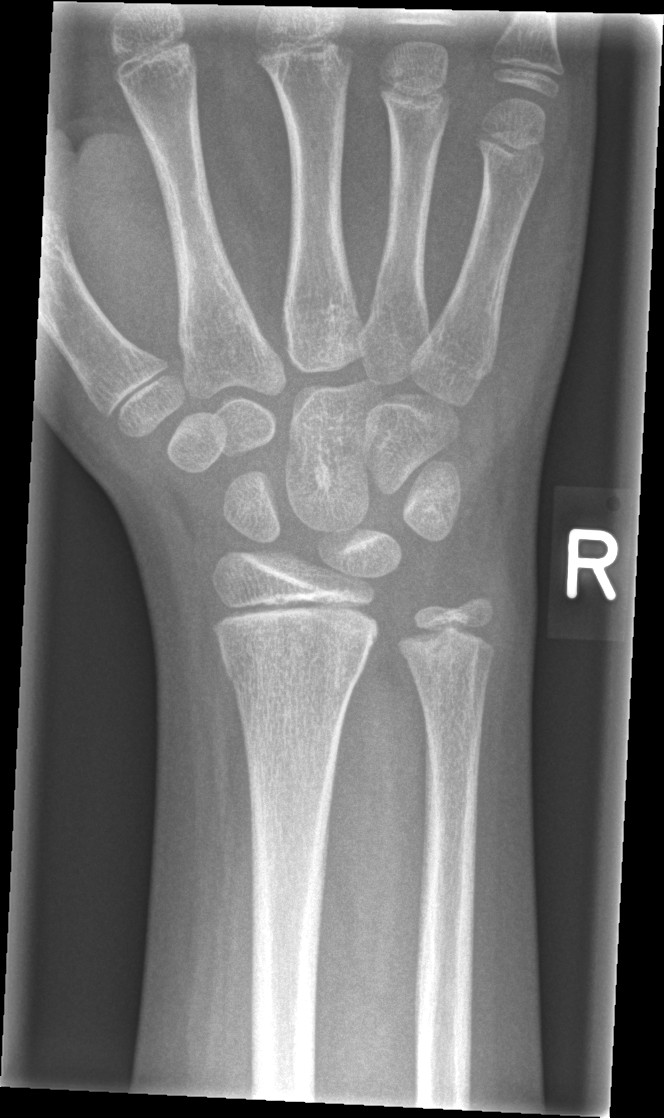
Posteroanterior view, R pediatric wrist radiograph, pediatric patient (boy, age 9.8), detector: Siemens:
{
  "fracture": "1 @ (left=220, top=633, right=370, bottom=687)"
}